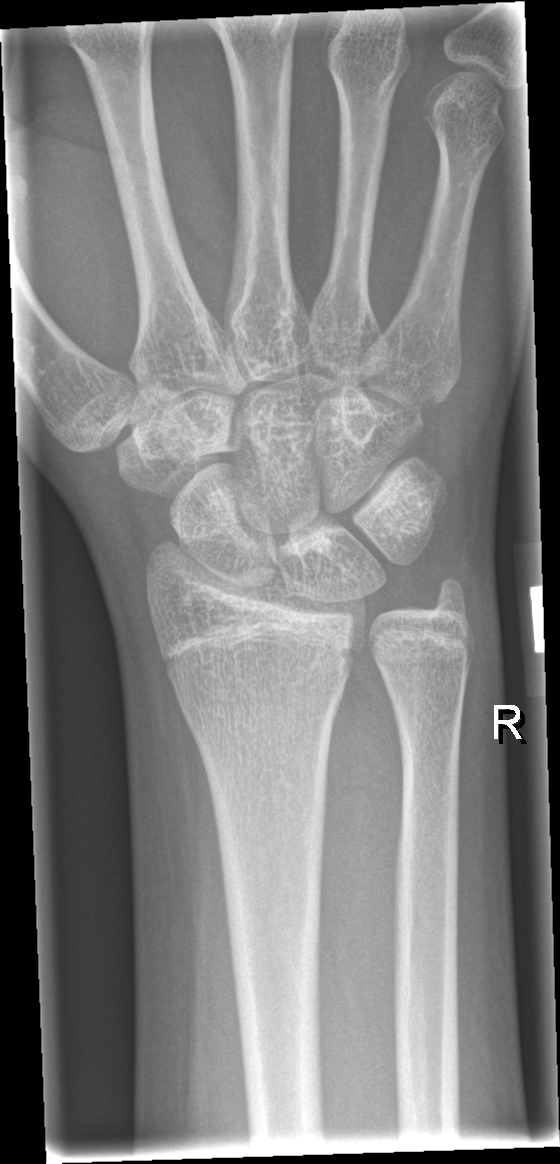 Rt wrist XR · posteroanterior · pediatric patient (female, age 15.2) —
* Fracture: none labeled.